Right wrist XR | PA view | pediatric patient (female, age 11.3) | cast in situ | 592 x 1094 px.

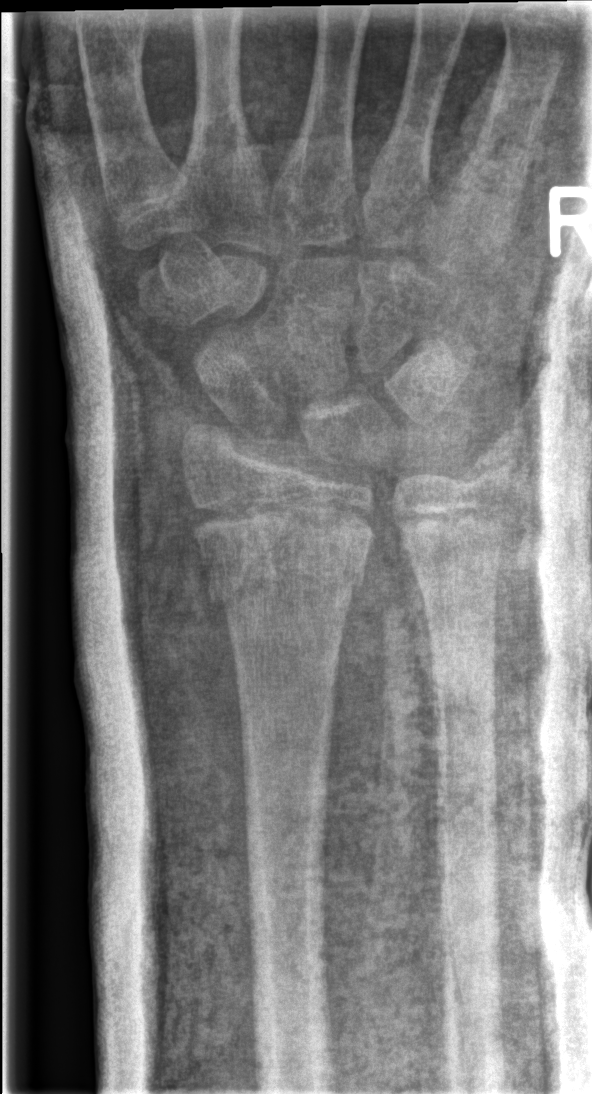
Boxes as x1,y1,x2,y2 (top-left / bottom-right, pixel units). Fractures — [x1=202, y1=518, x2=375, y2=612], [x1=455, y1=430, x2=520, y2=499].